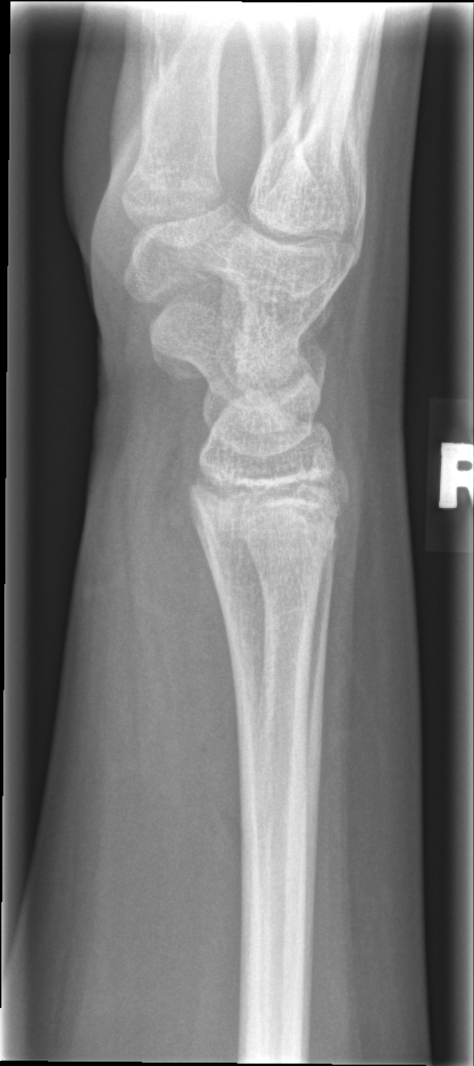

Lateral · right wrist pediatric wrist radiograph · age 15.4 y, male · acquired on Siemens —
• Pixel coordinates, top-left origin, xyxy.
• Positive pronator fat-pad sign identified at [120, 431, 248, 854].
• Fx: none.